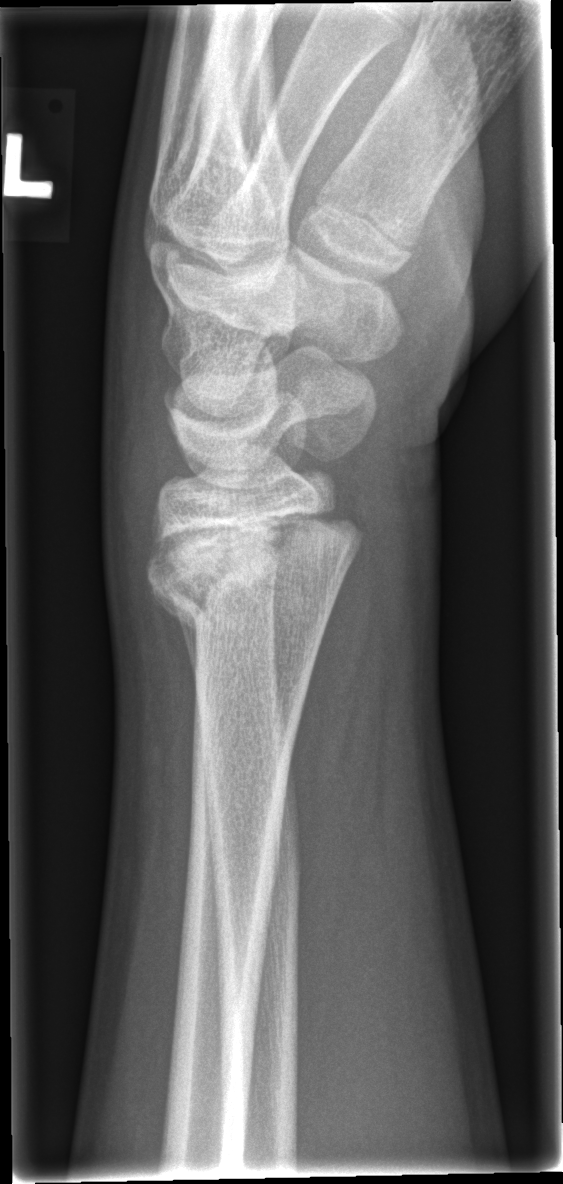

Lat projection | left pediatric wrist radiograph | boy, 13.6 yo | image width 81.1 mm | image size 563x1184
Fracture classified AO/OTA 23r-E/2.1; 23u-E/7.
One bone fracture at 145,496,366,633.